Frontal view; R wrist X-ray; male, 7.6 yo; acquired on Siemens; 415x652: 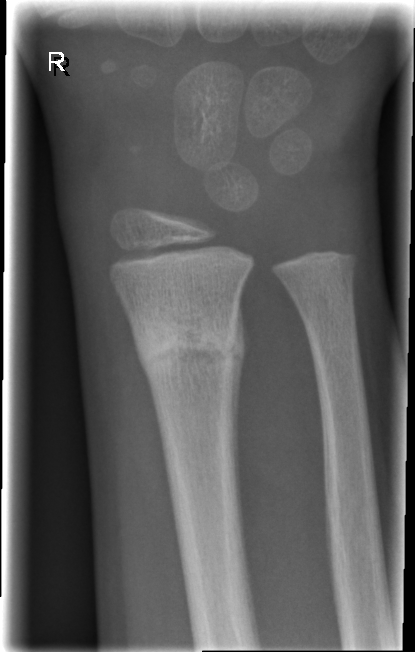 Fx: 1 @ bbox(129, 310, 247, 380)
Periosteal new bone: bbox(228, 290, 249, 503)
AO classification: 23r-M/3.1